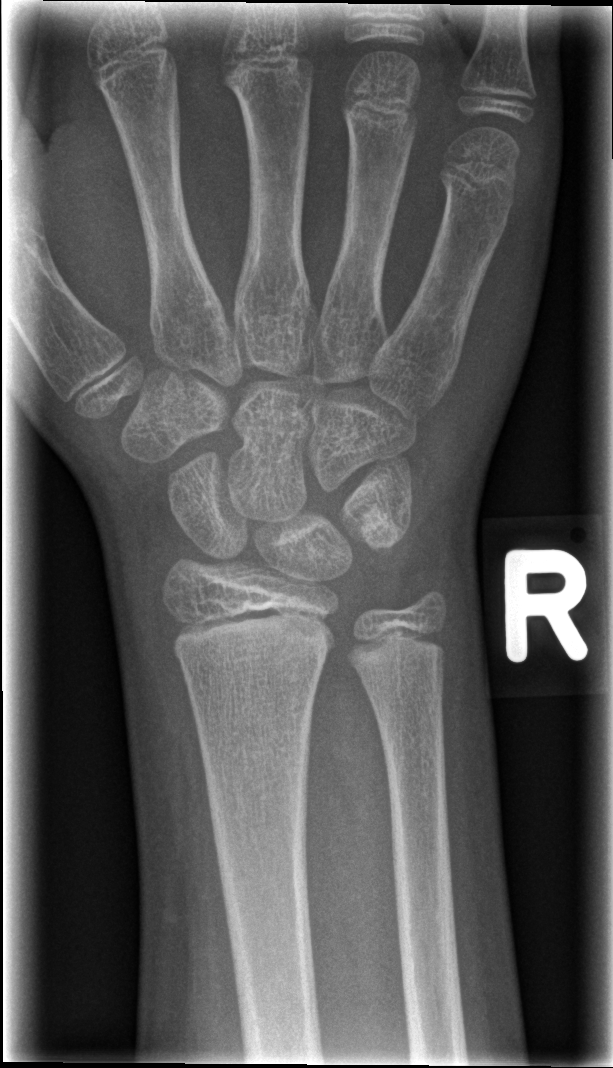

AP projection; right wrist X-ray; age 10.6 y, boy; image width 88.3 mm.
FINDINGS: AO/OTA classification: 23r-M/2.1. Fracture present, but no bounding box because it is not clearly seen in this view.